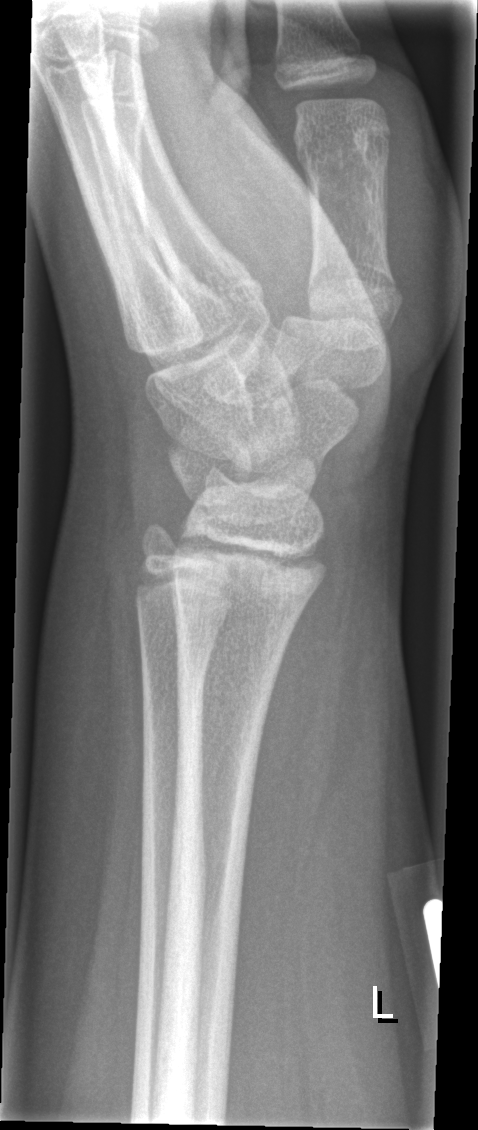
Left pediatric wrist radiograph, lateral projection, age 12.5 y, male:
Bone fracture = none labeled